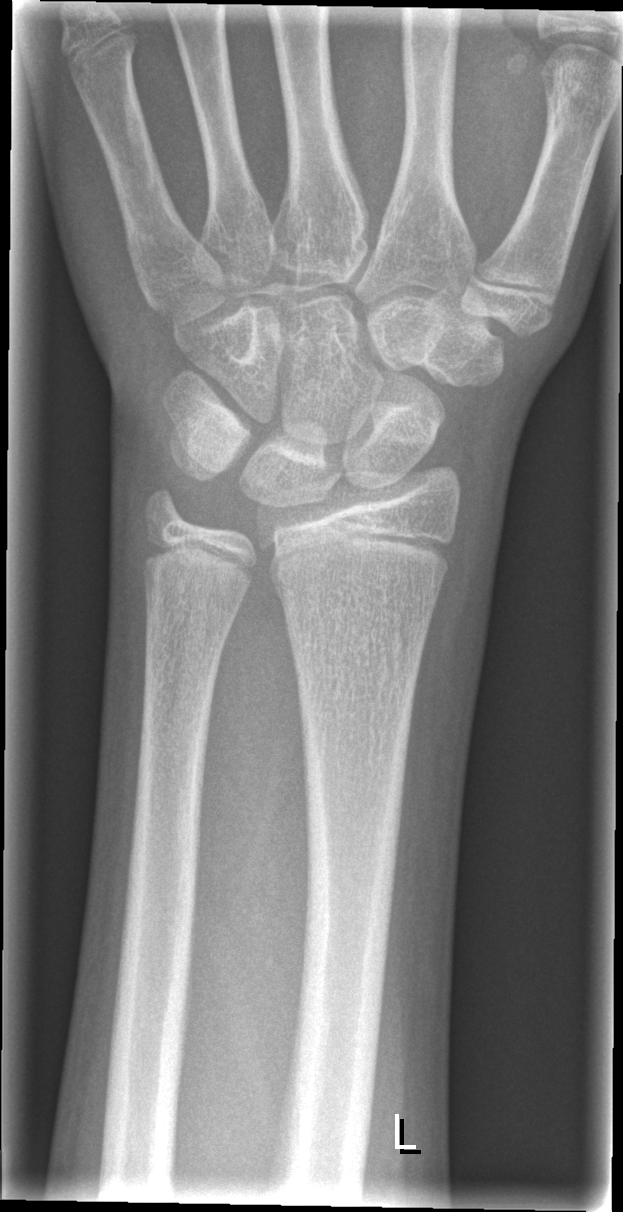

Lt wrist plain film | PA view —
No Fx annotated.